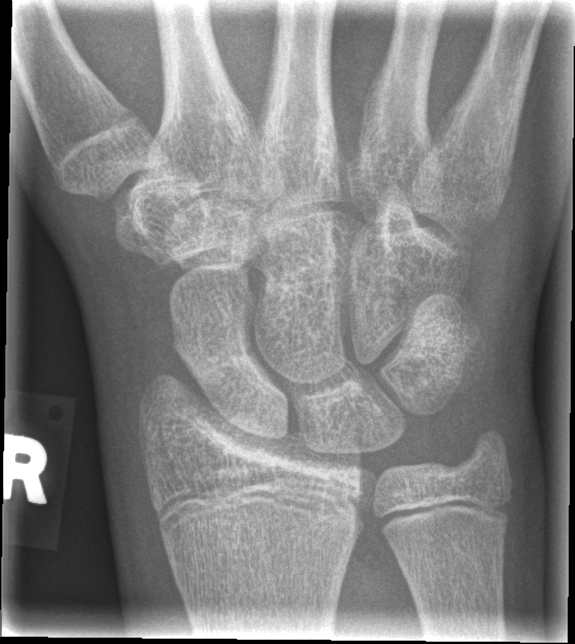

PA/AP · Rt wrist plain film · age 14.5 y, male · presentation radiograph —
Q: Any fracture seen?
A: Bone fracture identified at (182, 335, 263, 387)